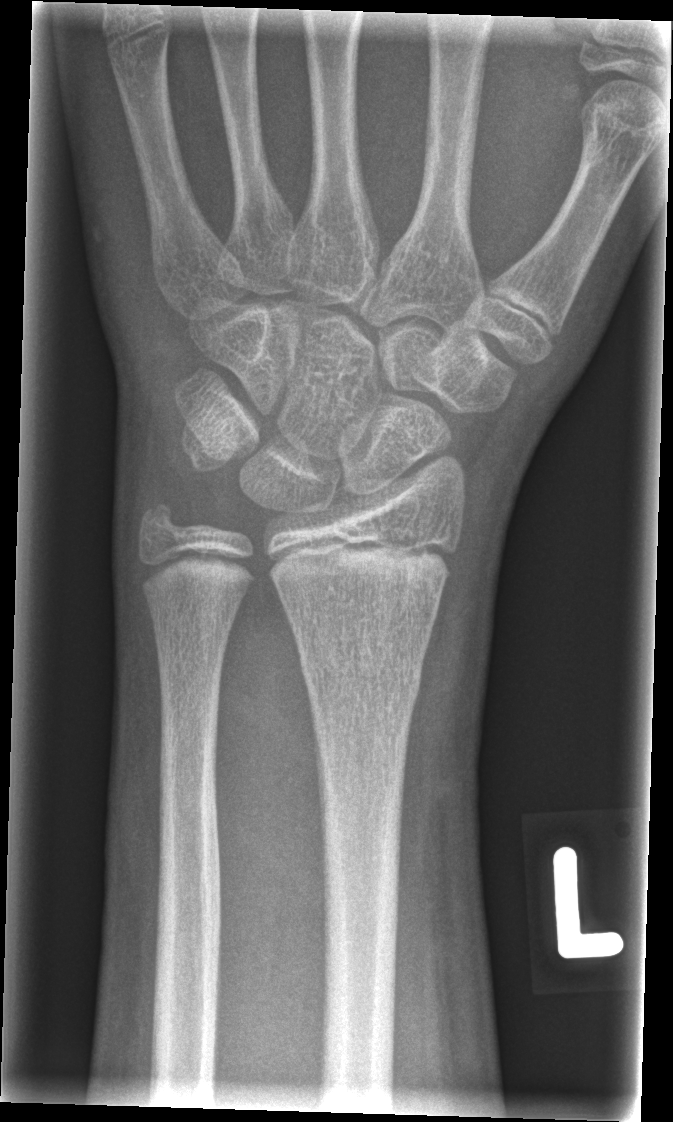 AP view, left wrist X-ray, acquired on Siemens.
FINDINGS — (bounding boxes in image-pixel xyxy) Two fractures at [x1=297, y1=631, x2=425, y2=703], [x1=130, y1=493, x2=191, y2=554]. AO code 23r-M/2.1; 23u-E/7.